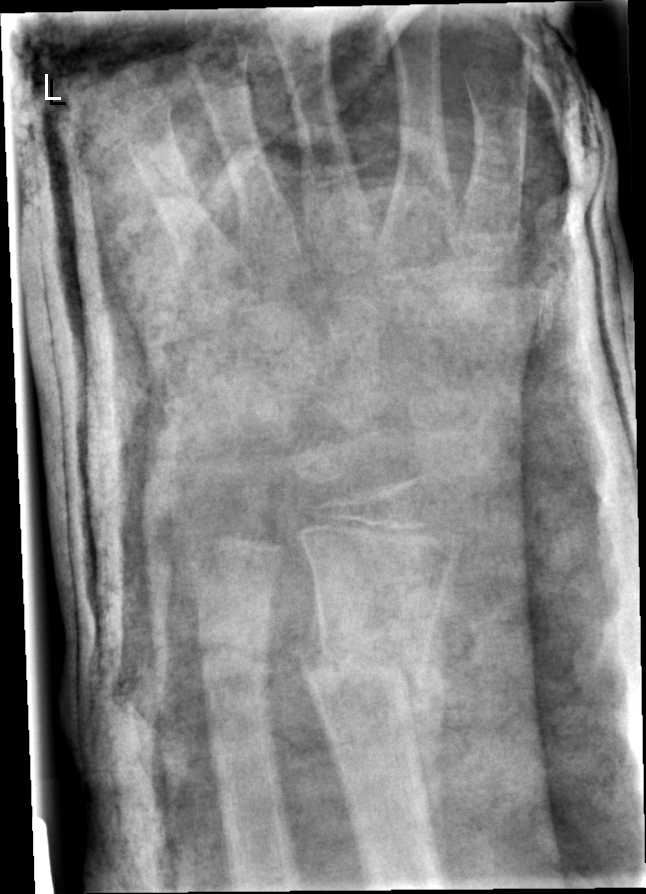 L wrist XR, frontal projection, age 5.8 y, male, follow-up, cast present.
AO code: 23-M/3.1
bone fracture: 2 @ <301,610>-<441,719> <196,615>-<275,705>
periosteal reaction: <406,576>-<452,889>